R wrist radiograph; frontal projection; girl, 17.4 yo; presentation radiograph —

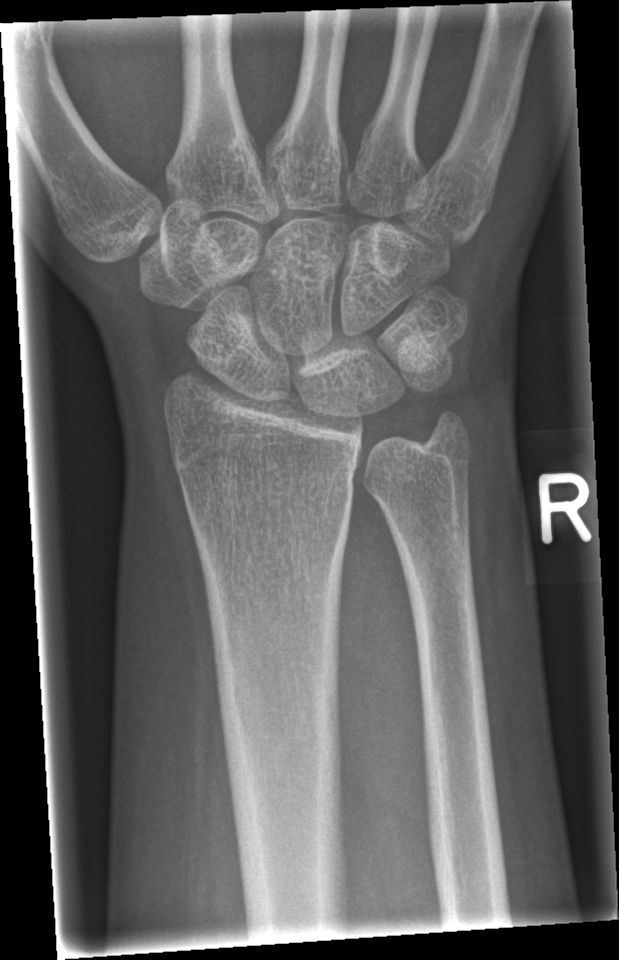
FINDINGS: No fracture bounding box.